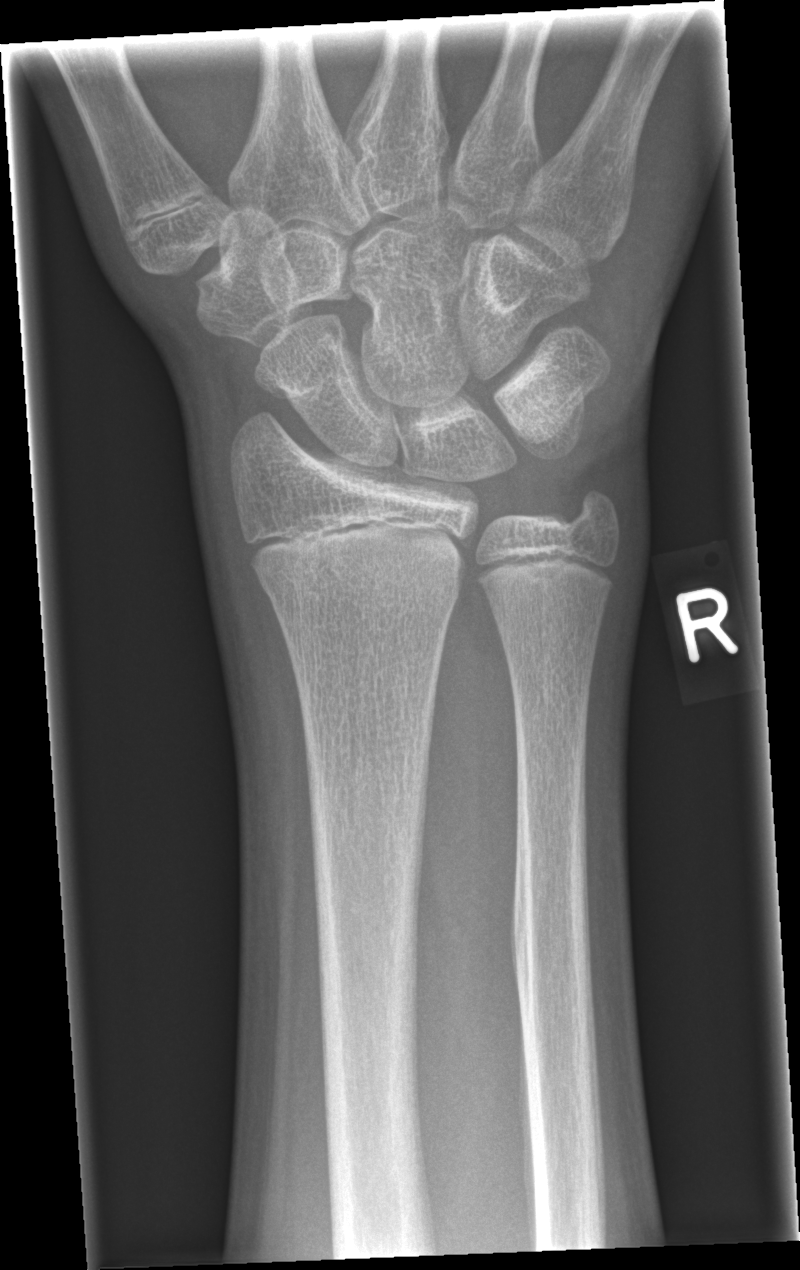

Posteroanterior projection; right wrist plain film; index exam.
  ao: 23r-M/2.1
  fracture: bbox(255, 549, 461, 613)